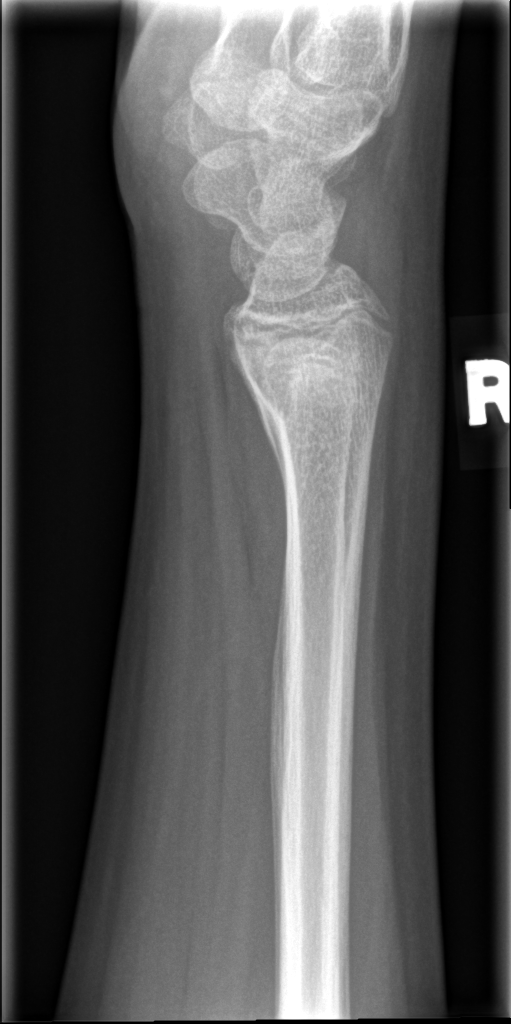 Right wrist radiograph; lat view; 15.5y M; Siemens:
fracture: (left=226, top=332, right=396, bottom=434)